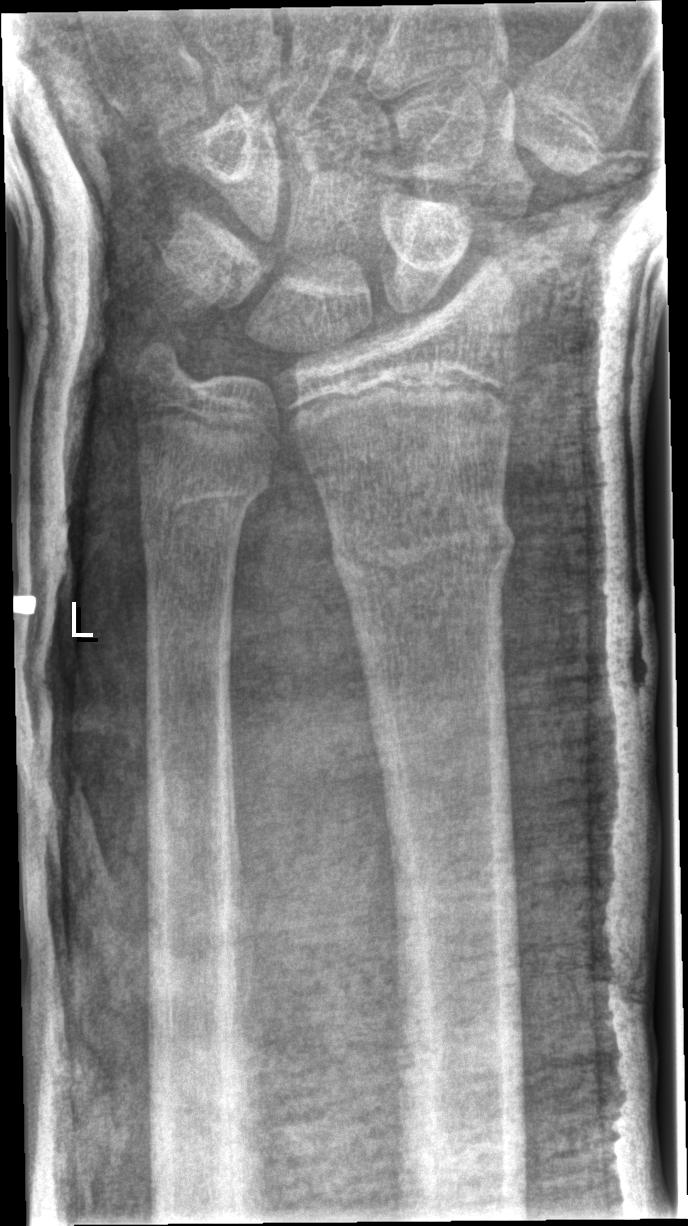 Posteroanterior view; L wrist plain film; boy, 13.1 yo; imaged through cast; image width 99.1 mm —
FINDINGS: Two bone fractures at (326, 492, 519, 598), (133, 467, 277, 536).